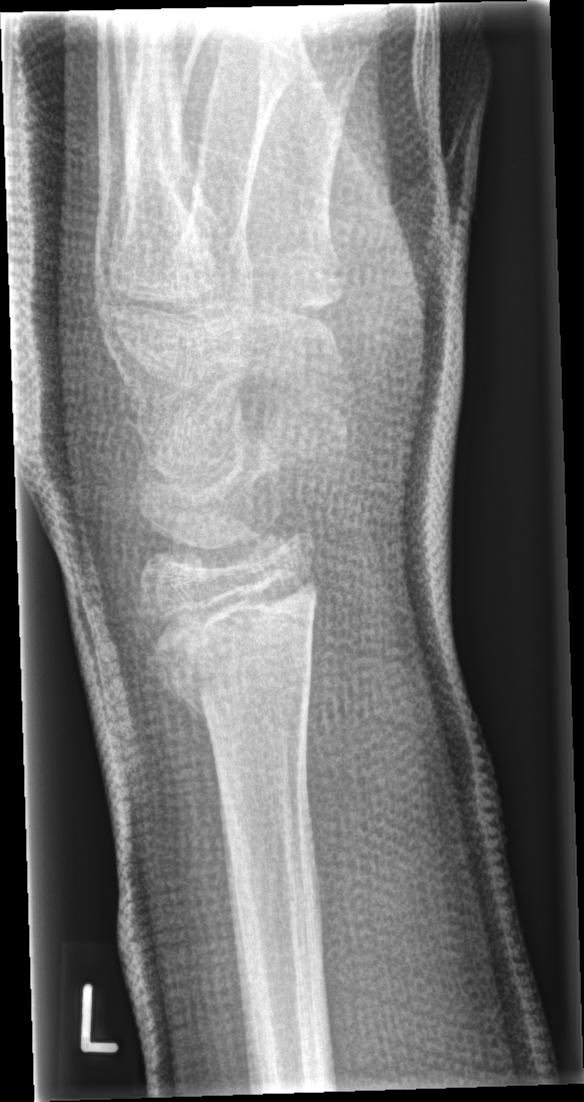 L pediatric wrist radiograph; lateral projection; cast in situ
Q: Is there a fracture?
A: Fracture — <137,581>-<284,730>